Left wrist XR | posteroanterior | age 9.1 y, girl: 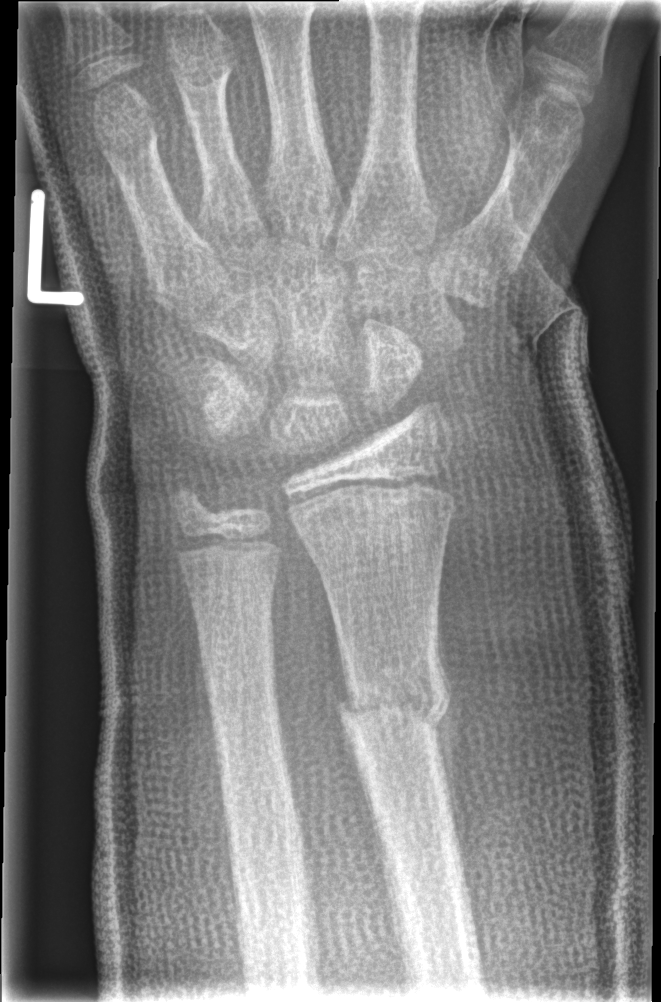
(boxes as x1,y1,x2,y2 (top-left / bottom-right, pixel units))
periosteal thickening: 1 @ [x1=432, y1=621, x2=467, y2=882]
bone fracture: [x1=333, y1=660, x2=455, y2=736]
AO code: 23r-M/3.1